Lat, left wrist pediatric wrist radiograph, detector: Siemens

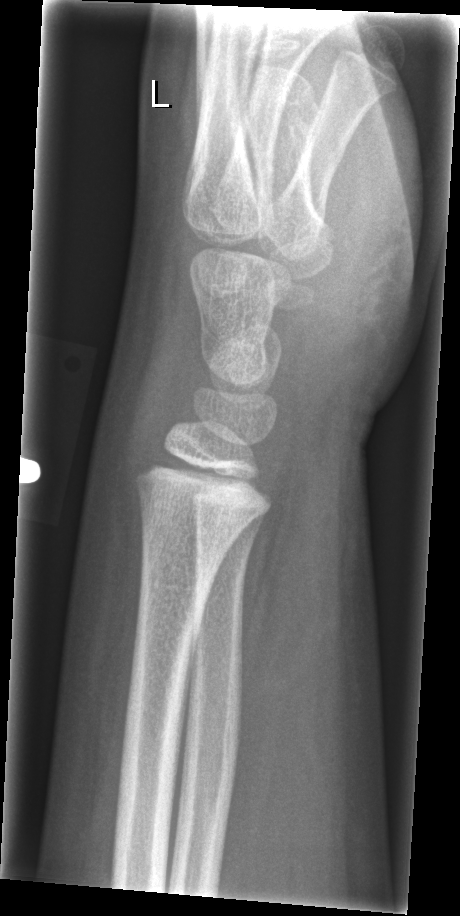 • Fx: none.